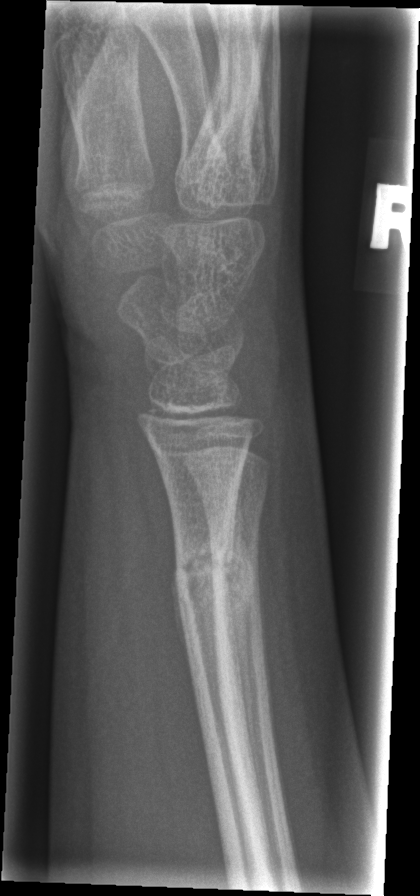
Lateral view | right wrist XR —
FINDINGS — (coordinates are [x1, y1, x2, y2] in image pixels) Periosteal reaction identified at (222, 478, 261, 809), (171, 571, 190, 668). Osteopenic. Fx identified at (167, 535, 241, 606). AO code 23r-M/3.1; 23u-M/2.1.